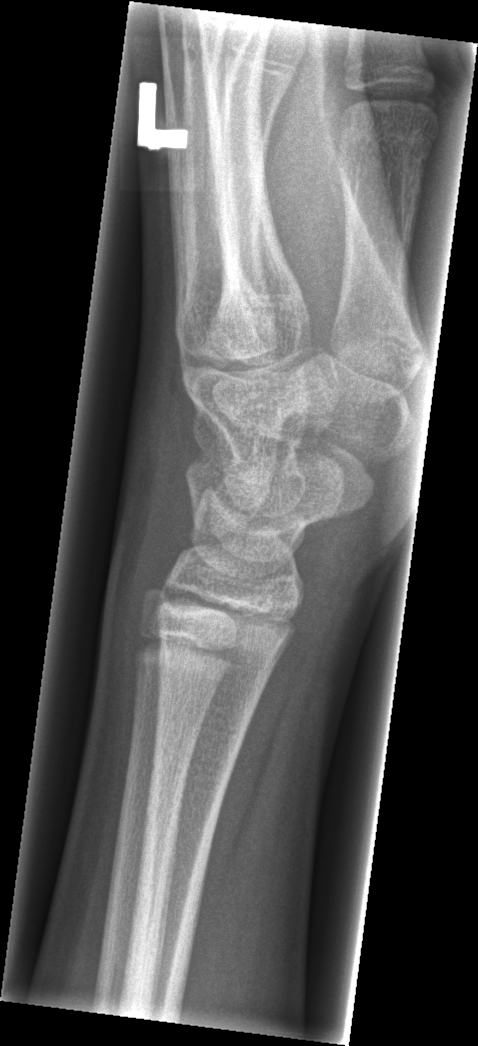 L wrist X-ray | lateral projection | 12.8y M.
* No fracture annotation.